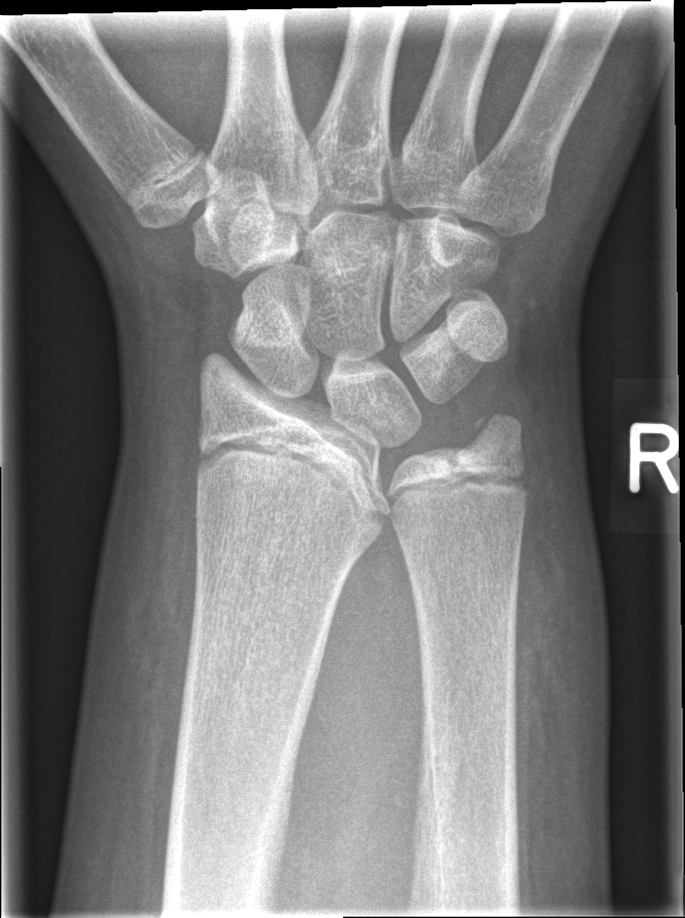

Right wrist XR | posteroanterior view | age 12.7 y, girl.
• Coordinates are [x1, y1, x2, y2] in image pixels.
• Fracture identified at <443,399>-<531,486>.
• Bone anomaly identified at <182,316>-<412,569>.